Lat, right pediatric wrist radiograph, 14.6-year-old male, Siemens, image width 59.3 mm
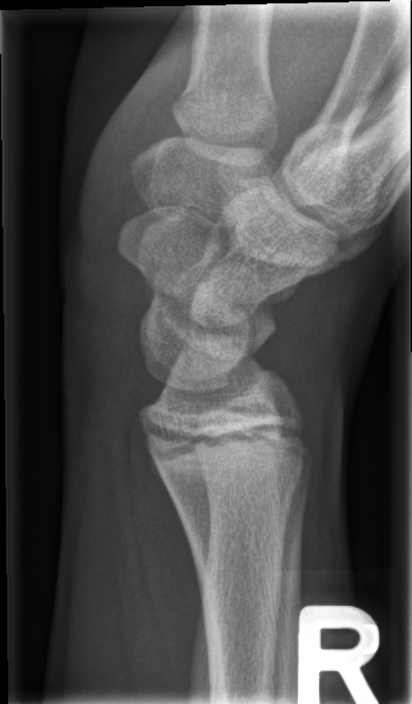 FINDINGS: Fx: none.